Frontal projection · R plain radiograph of the wrist · image width 116.9 mm:

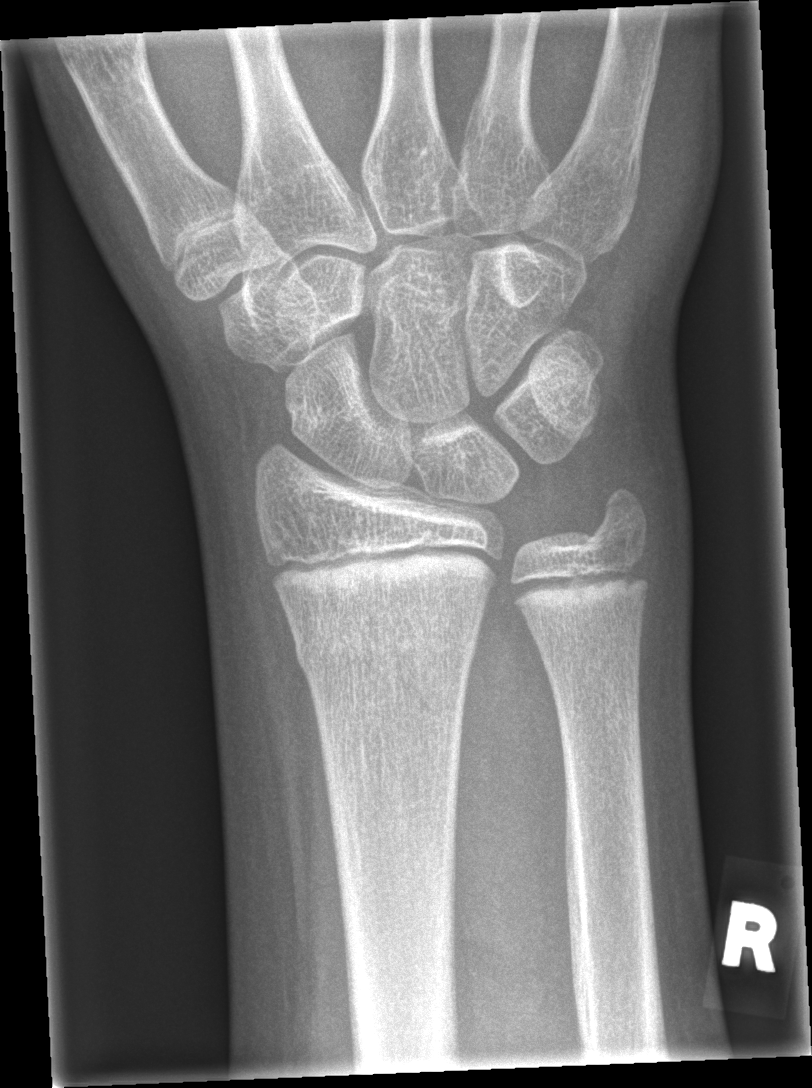
Boxes as x1,y1,x2,y2 (top-left / bottom-right, pixel units). Fx identified at 290,595,486,683 | 581,480,654,557.